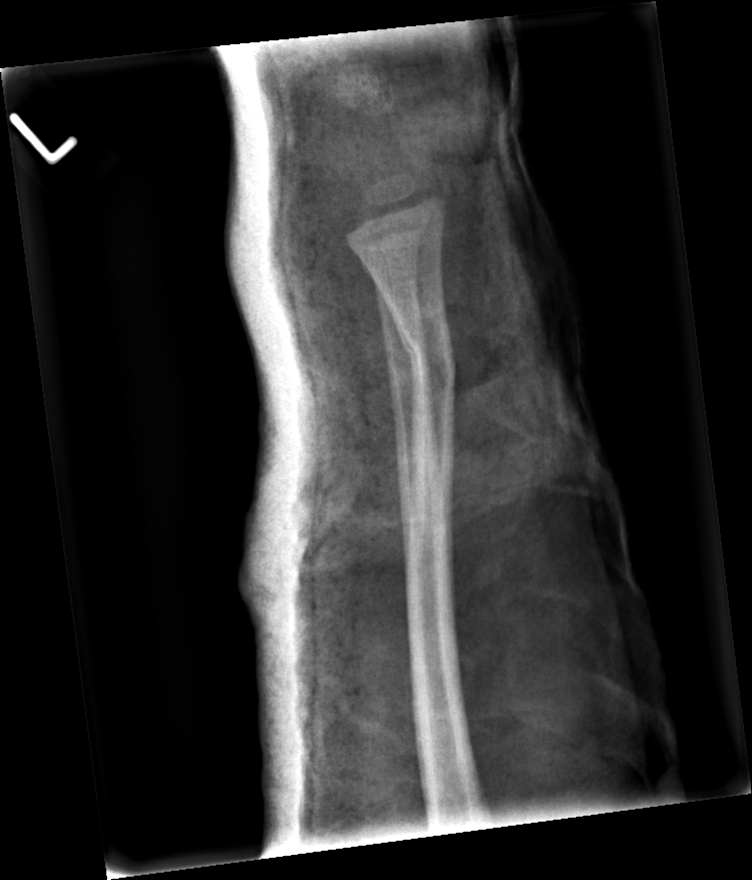

L wrist radiograph | lat | boy, 3.4 yo | imaged through cast
• Bone fracture: bbox(396, 321, 459, 384).